Rt plain radiograph of the wrist | frontal view | 2.4y M | image width 54.4 mm | 378 x 868 px — 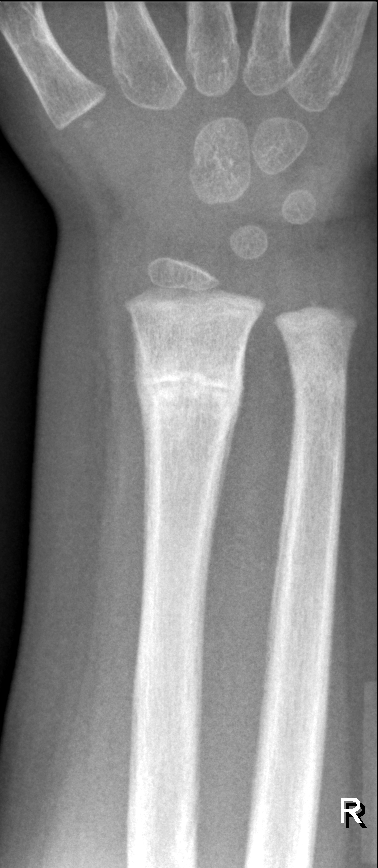 Coordinates are [x1, y1, x2, y2] in image pixels.
Periosteal reaction — (left=207, top=342, right=247, bottom=582) (left=129, top=309, right=155, bottom=558).
Fx identified at (left=135, top=348, right=244, bottom=418), (left=288, top=366, right=348, bottom=409).
Osteopenic.